Lateral projection · left plain radiograph of the wrist. 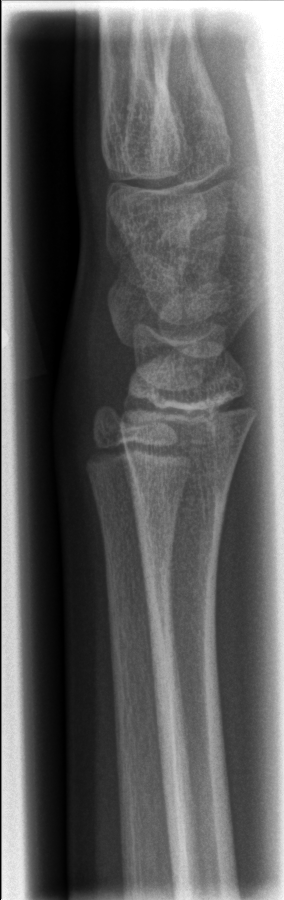 Bone fracture: none labeled